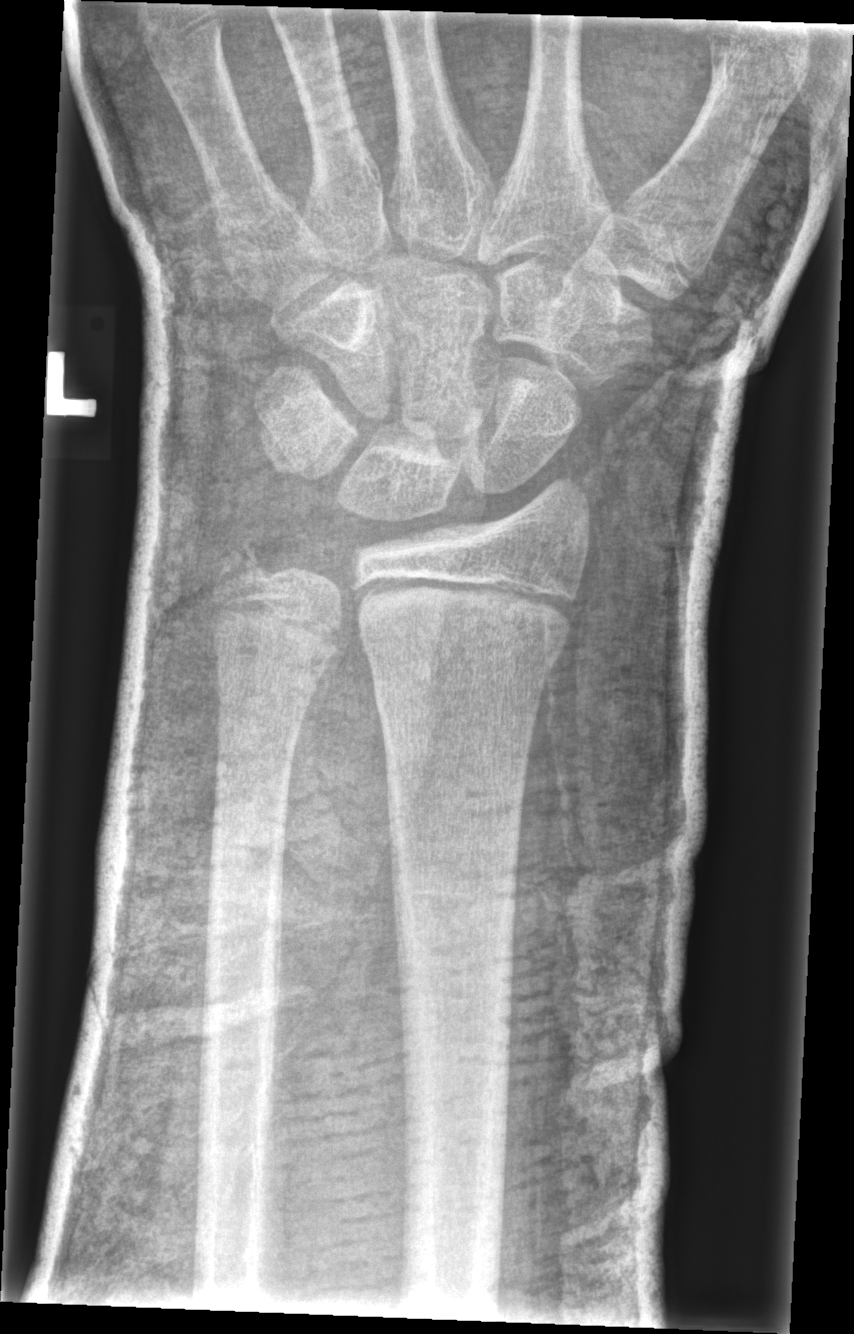 Posteroanterior projection · Lt pediatric wrist radiograph · 13.2-year-old boy · cast in situ
AO code 23r-M/2.1. One Fx at 367 634 556 736.